Lateral view · Rt wrist radiograph · 10.6-year-old boy · index exam 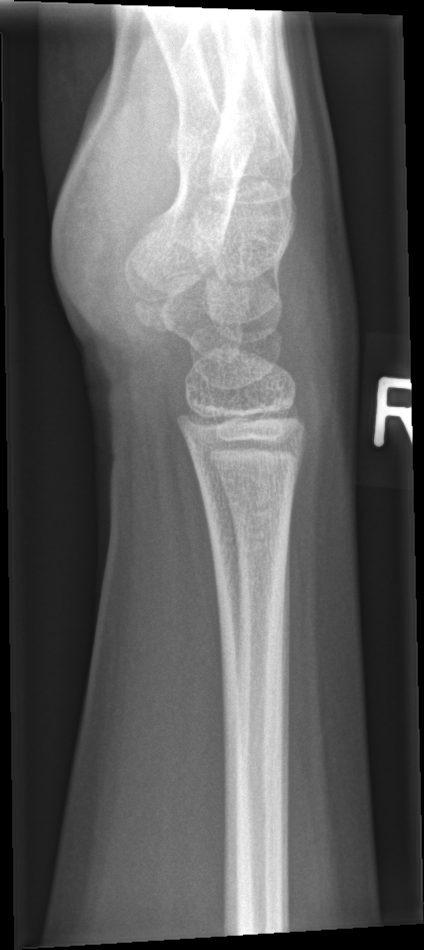 Fx = none labeled